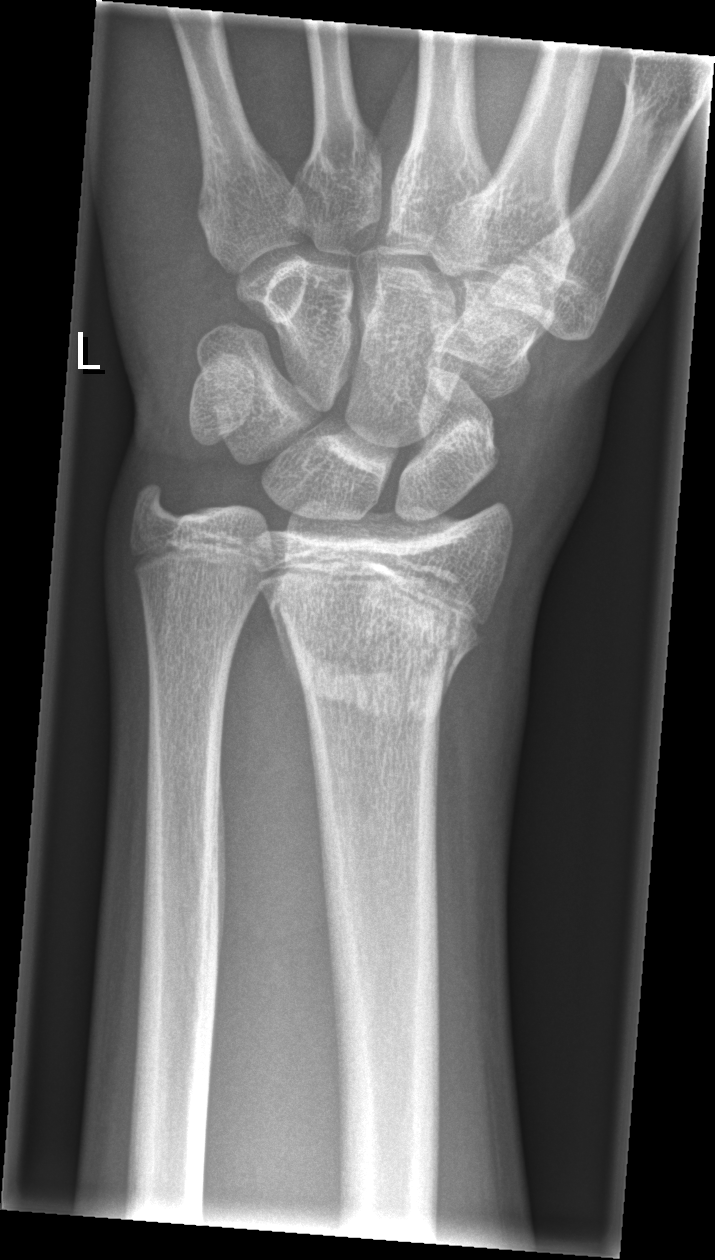 AP, left wrist radiograph, 16.2-year-old male —
(pixel coordinates, top-left origin, xyxy)
AO classification: 23r-E/2.1
Fx: 1 @ <260,546>-<498,732>